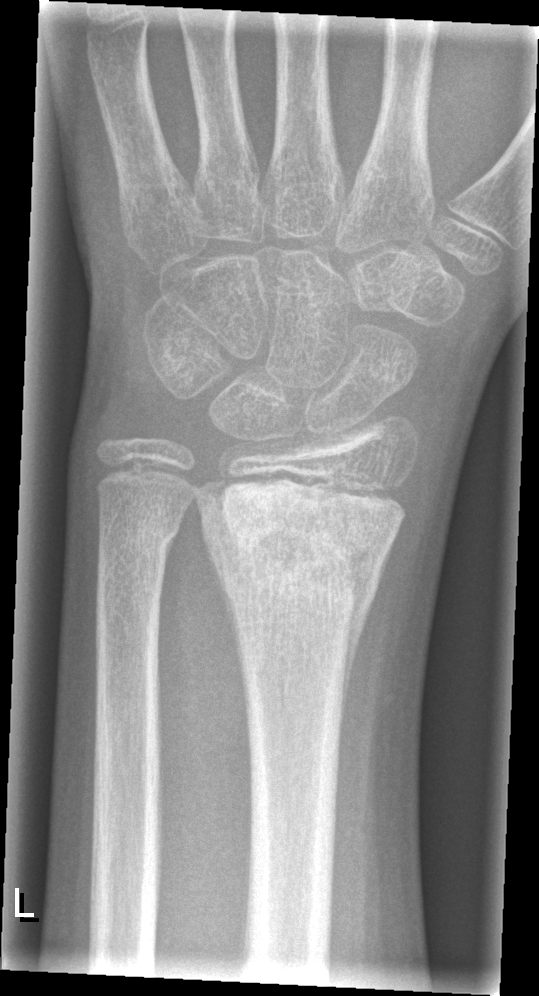 Lt plain radiograph of the wrist, posteroanterior:
- Coordinates are [x1, y1, x2, y2] in image pixels.
- Two Fx at (left=193, top=475, right=410, bottom=619), (left=95, top=505, right=183, bottom=558).
- Reduced bone mineral density.